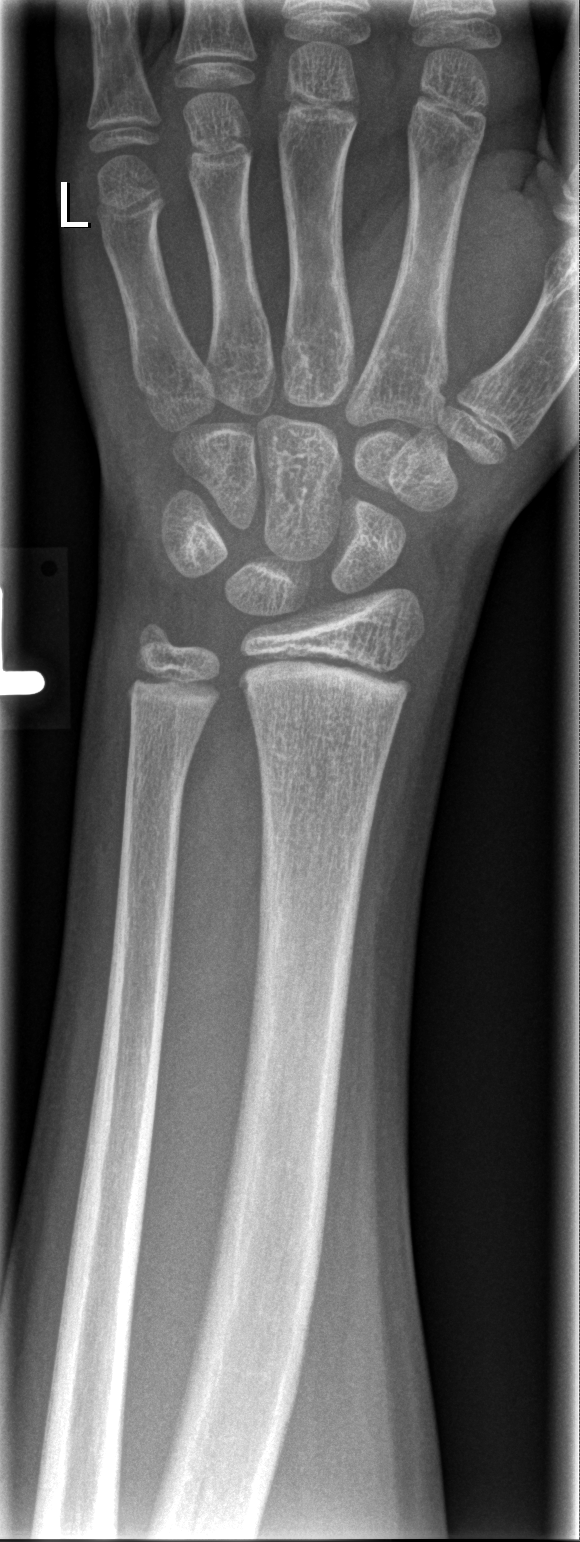

Frontal projection; left wrist plain film; initial study; image size 580x1542
fracture = none labeled